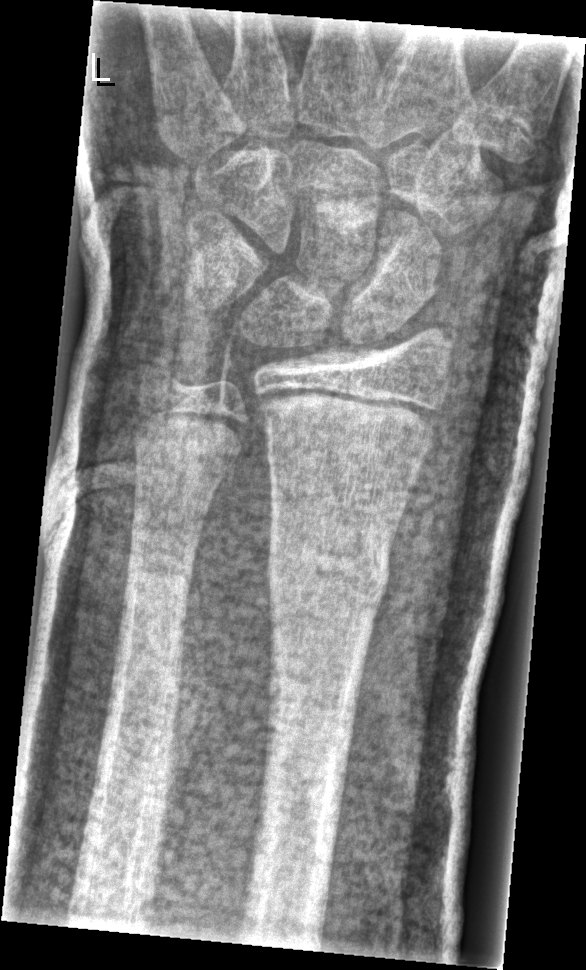

Posteroanterior projection | L wrist XR | cast in situ
Fx: 1 @ [261, 531, 396, 623]
AO classification: 23r-M/2.1; 23u-E/1